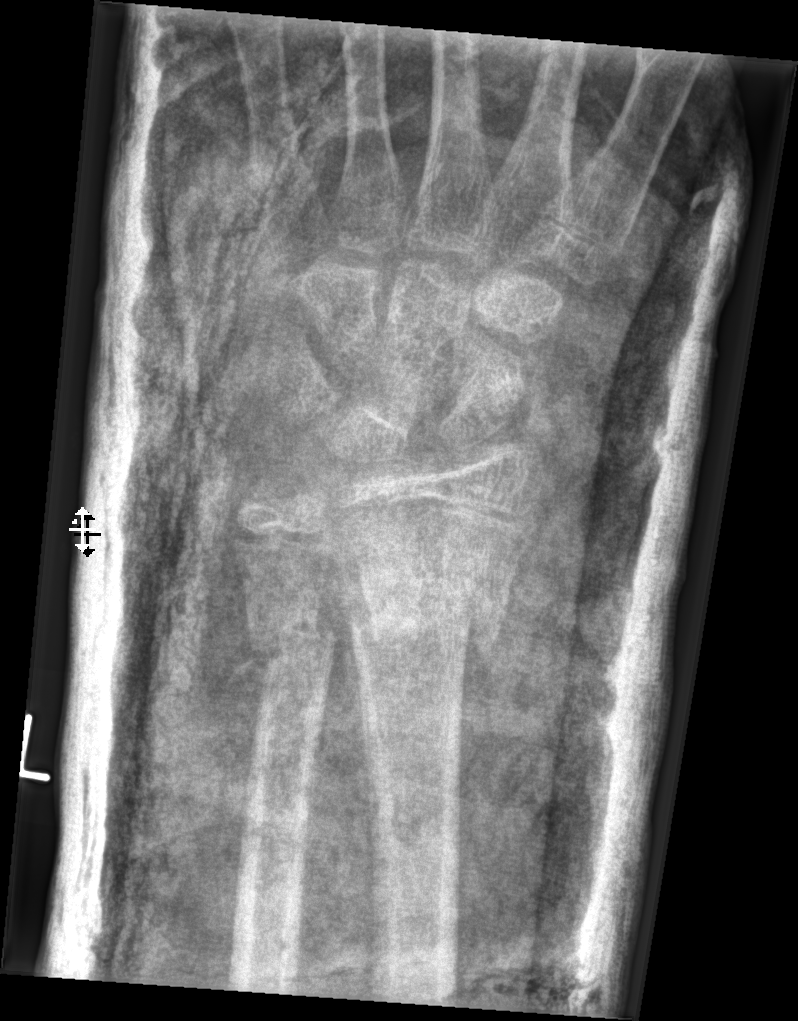 Left pediatric wrist radiograph | PA/AP view | age 13.4 y, boy | cast in situ | 798x1021 —
- Bone fracture: [x1=345, y1=577, x2=505, y2=668] [x1=242, y1=609, x2=340, y2=677].